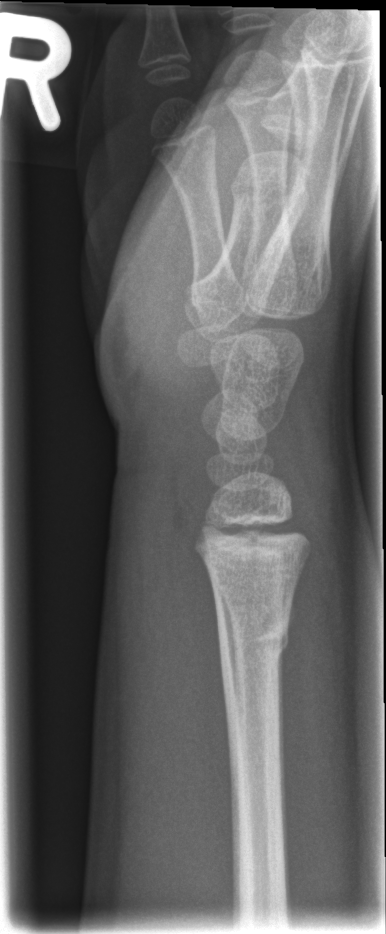

Lateral view | right wrist pediatric wrist radiograph | male, 8.2 yo.
Boxes as x1,y1,x2,y2 (top-left / bottom-right, pixel units).
Fracture: (216, 608, 293, 672).
AO/OTA classification: 23r-M/2.1.
Pronator sign — (169, 481, 235, 861).